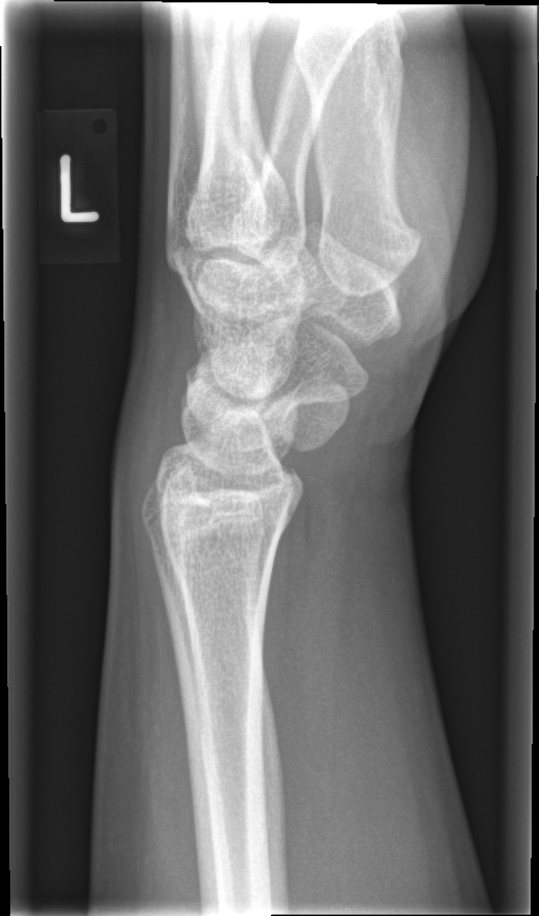 Lat projection, left plain radiograph of the wrist:
Bone fracture = none labeled